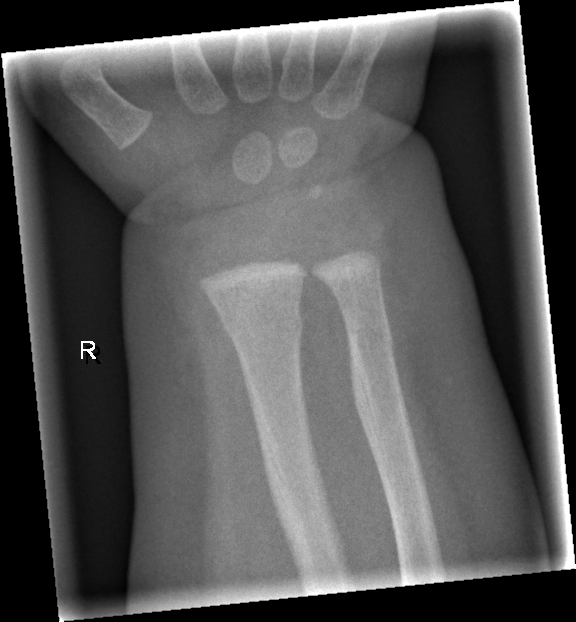
Right wrist XR; PA/AP projection; 0.8y M; initial study
{"_coords": "pixel coordinates, top-left origin, xyxy", "ao": "23r-M/2.1", "fracture": "[x1=220, y1=309, x2=308, y2=348]"}